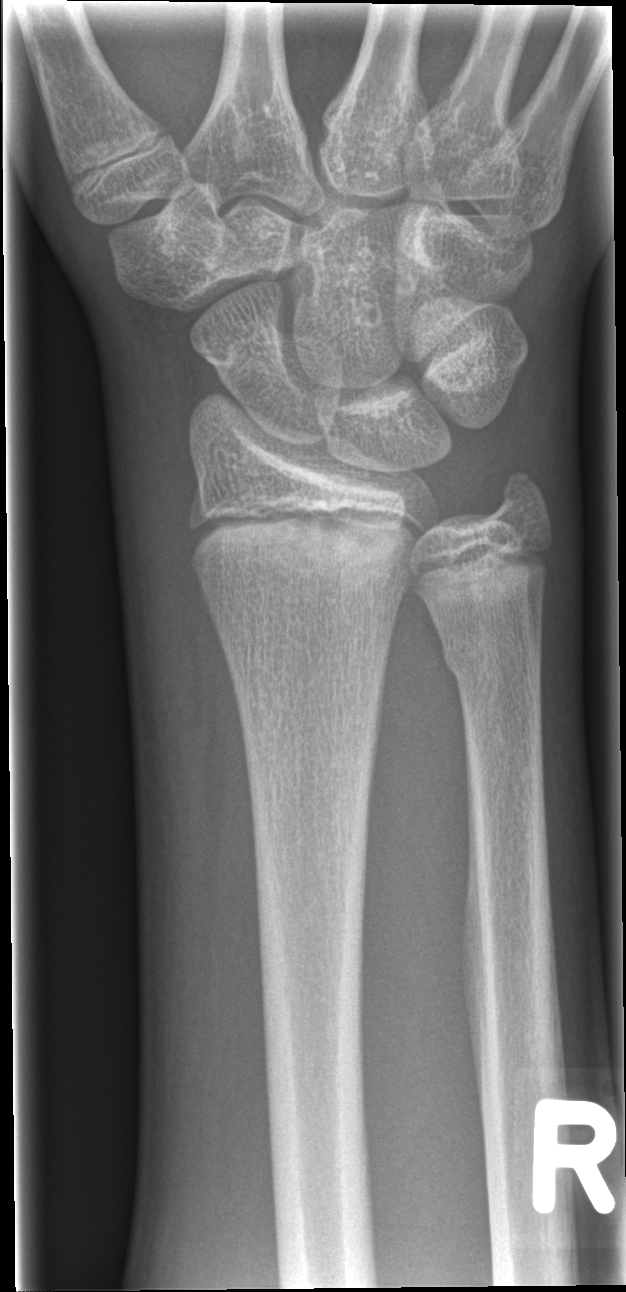
Rt wrist plain film; PA/AP view; 13.4-year-old male; presentation radiograph
Findings: Fracture classified AO/OTA 23-M/2.1; 23u-E/7. Two bone fractures at bbox(431, 630, 536, 692), bbox(490, 460, 550, 515).